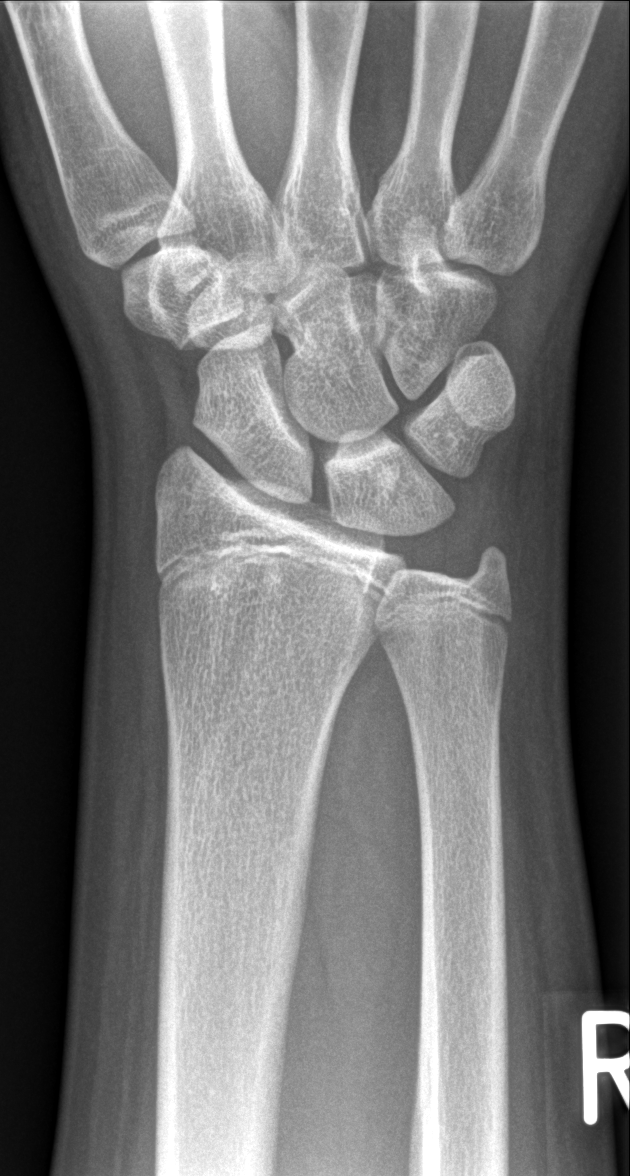 Rt wrist XR, AP view, initial study, detector: Siemens, 630 by 1176 pixels:
bone fracture: none labeled